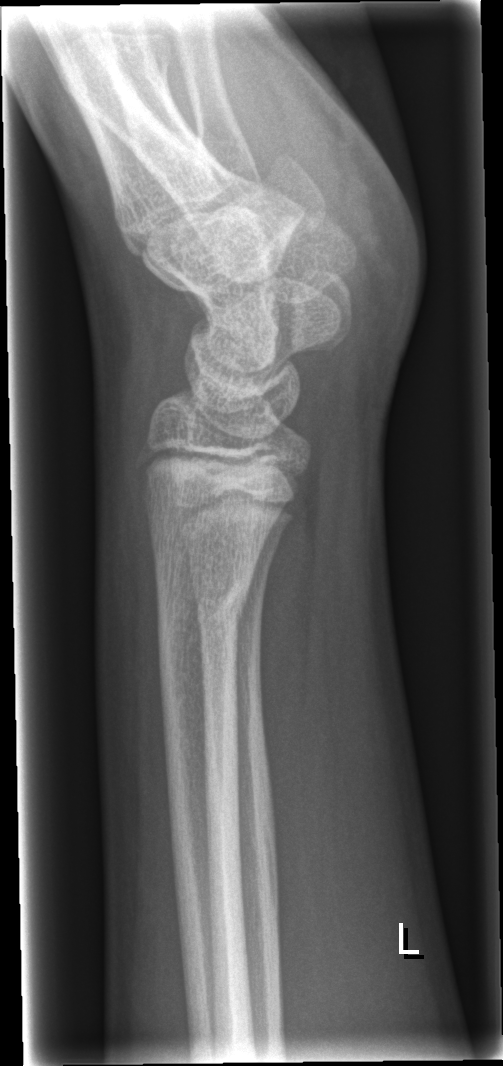

Left wrist XR | lateral | 16.2-year-old male:
Fx identified at (150, 569, 254, 660).